Rt wrist XR · frontal · 13.8y M · Siemens · image 123.6 mm wide. 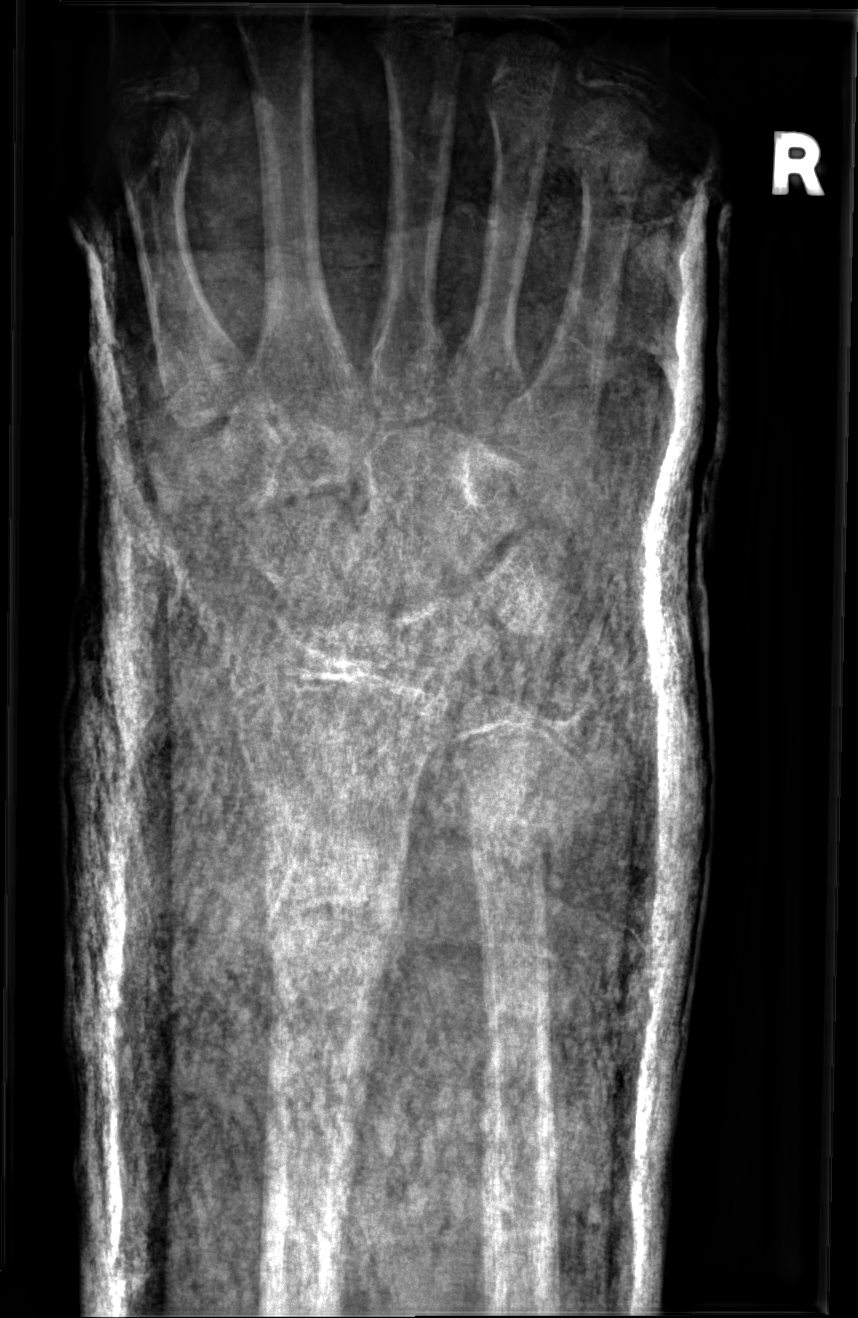 Two fractures at [x1=251, y1=846, x2=411, y2=984], [x1=460, y1=790, x2=581, y2=873].